Frontal, right pediatric wrist radiograph, detector: Siemens, 69.1 mm image width. 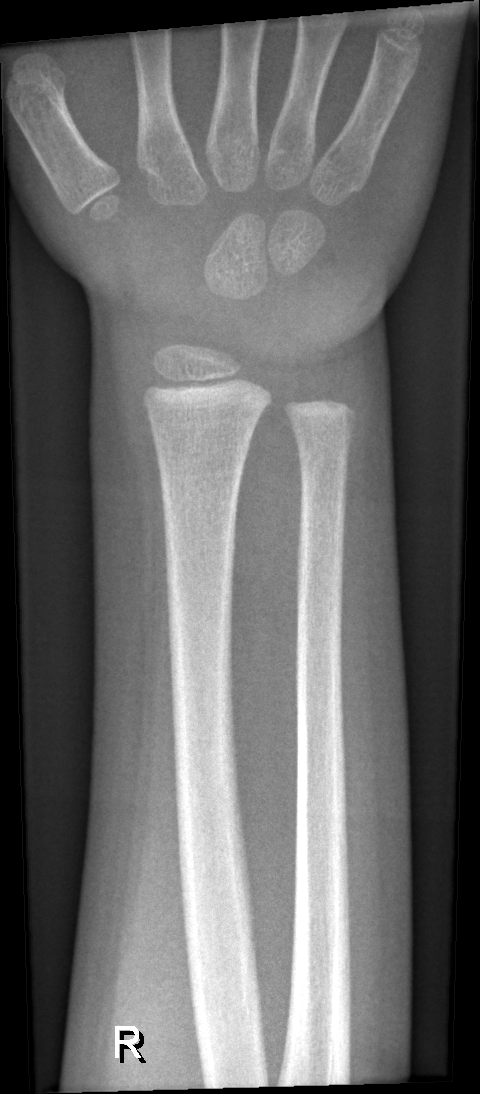

{
  "fracture": "none labeled"
}